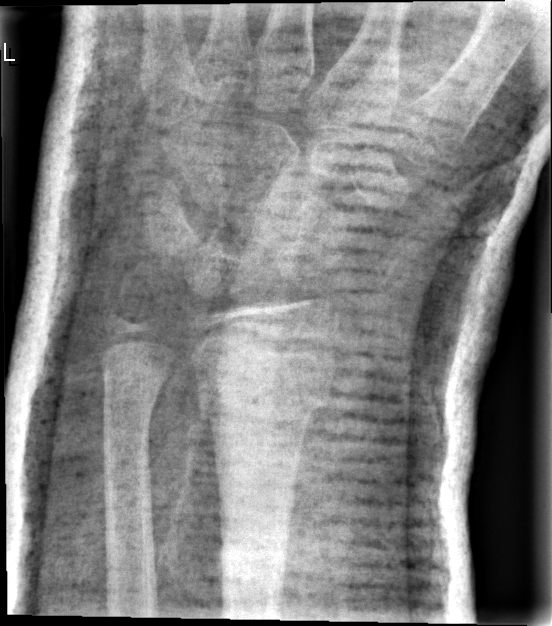

Frontal; left wrist plain film; pediatric patient (female, age 8.1); in cast:
(boxes as x1,y1,x2,y2 (top-left / bottom-right, pixel units))
AO/OTA = 23r-M/3.1
Fx = 194 368 333 434